Lateral | right wrist XR | 13.7y M | index exam | acquired on Siemens

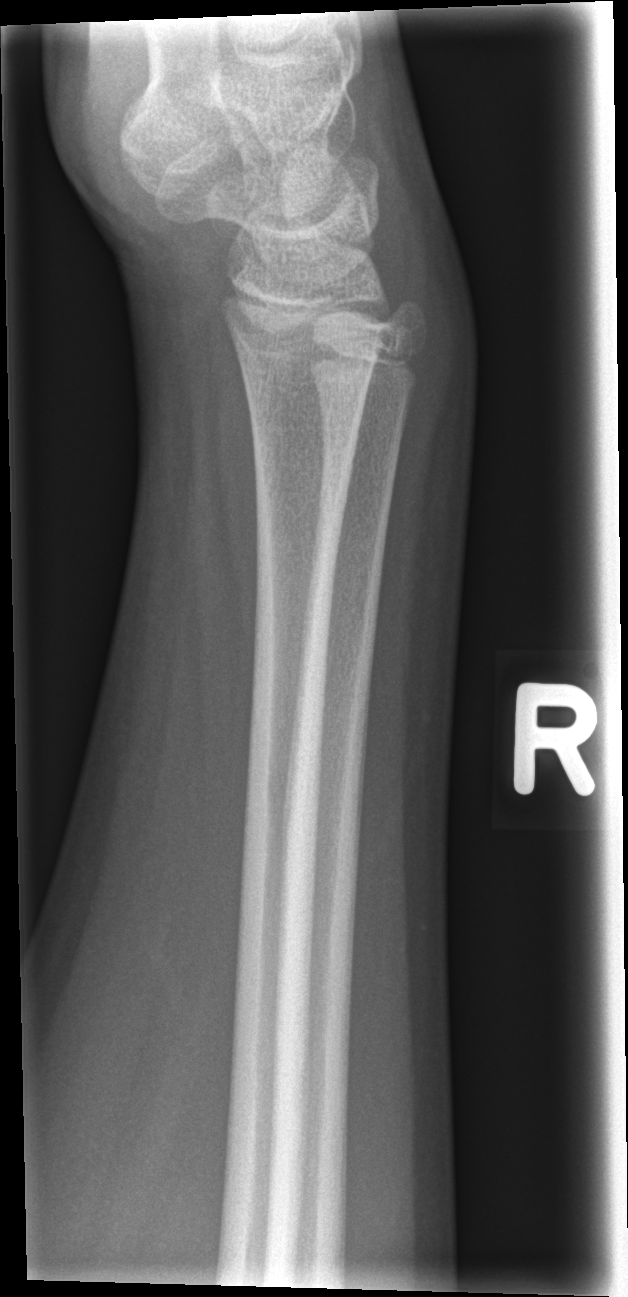

Findings: No fracture annotation.